Right wrist pediatric wrist radiograph; PA/AP projection —

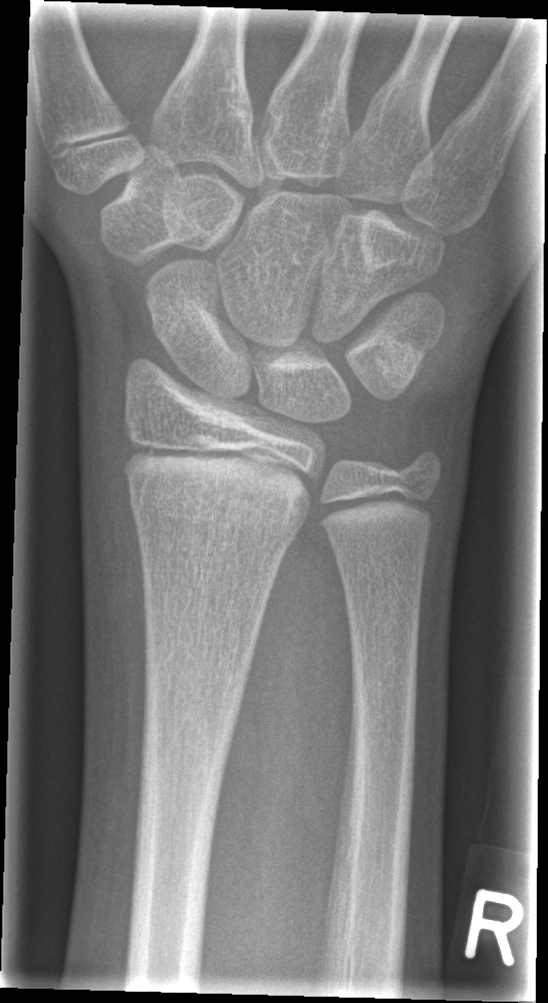
(pixel coordinates, top-left origin, xyxy)
fracture: 1 @ bbox(123, 476, 313, 548)